Lt wrist radiograph · frontal projection · 14.3-year-old male · 142.0 mm image width —

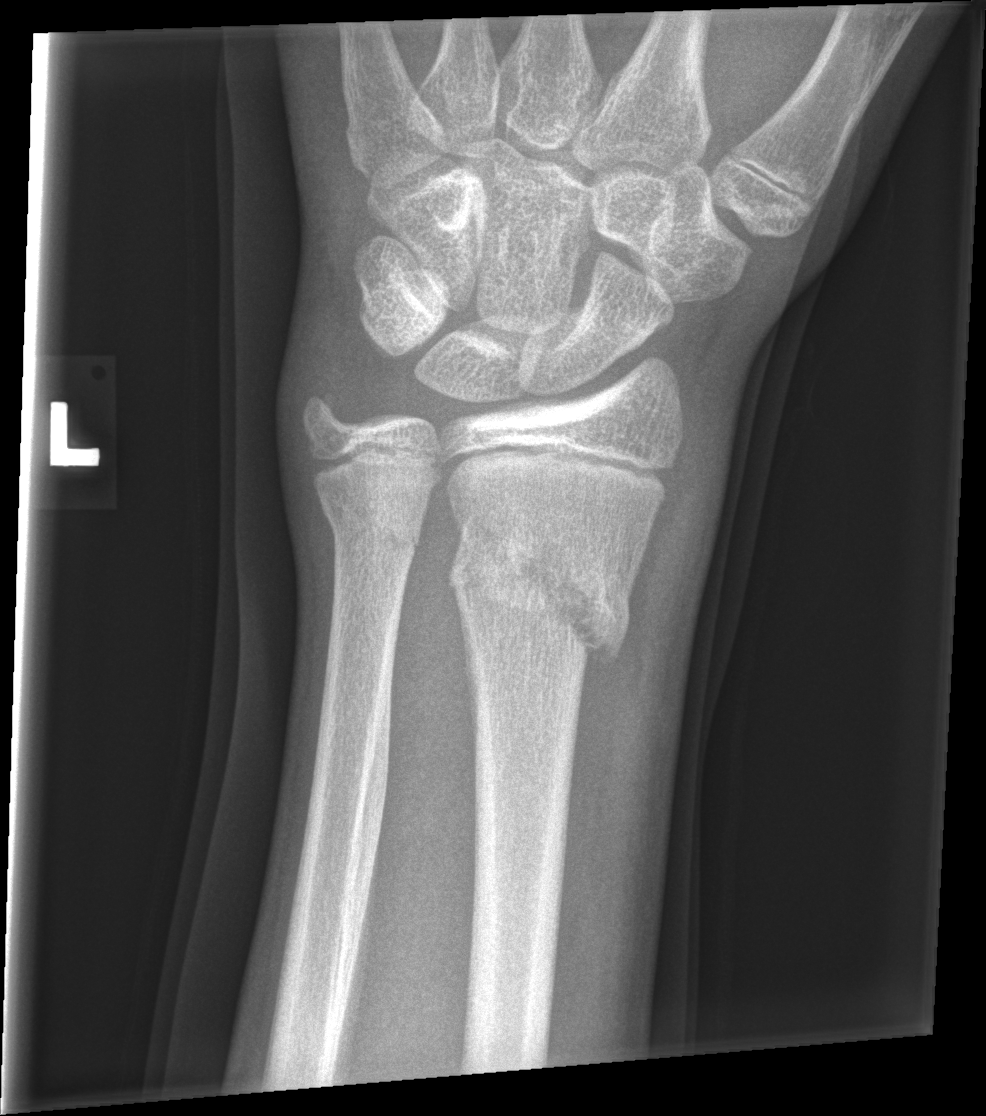 Coordinates are [x1, y1, x2, y2] in image pixels.
AO code 23-M/3.1; 23u-E/7.
Fx identified at (left=444, top=515, right=632, bottom=673) (left=318, top=484, right=423, bottom=568) (left=295, top=382, right=358, bottom=447).